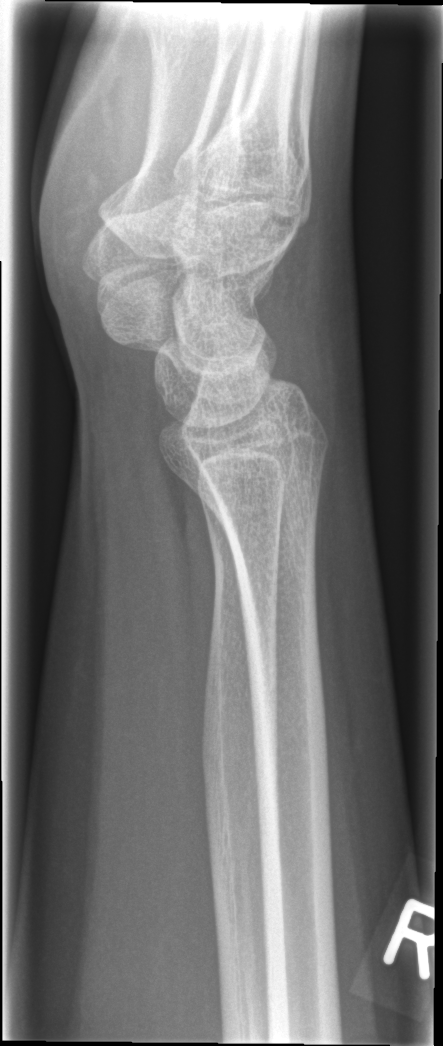 Right pediatric wrist radiograph · lateral view
Fx: none labeled